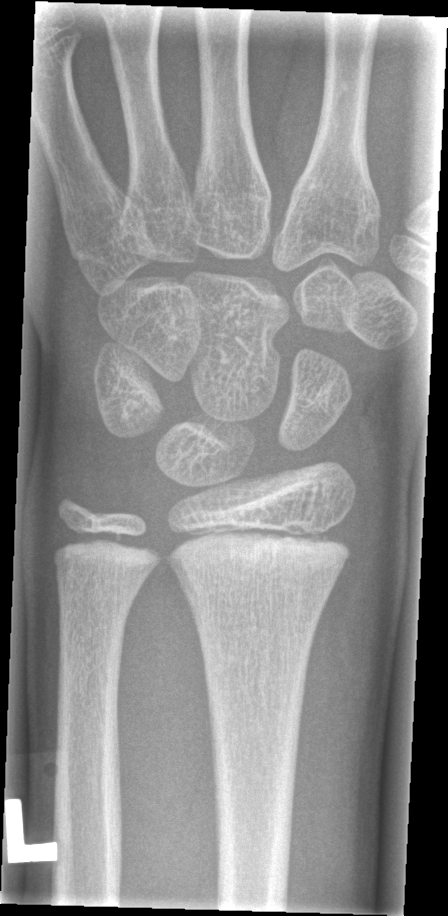

Frontal projection; left plain radiograph of the wrist —
Fx: none labeled